L plain radiograph of the wrist · lat · image size 501x1036:
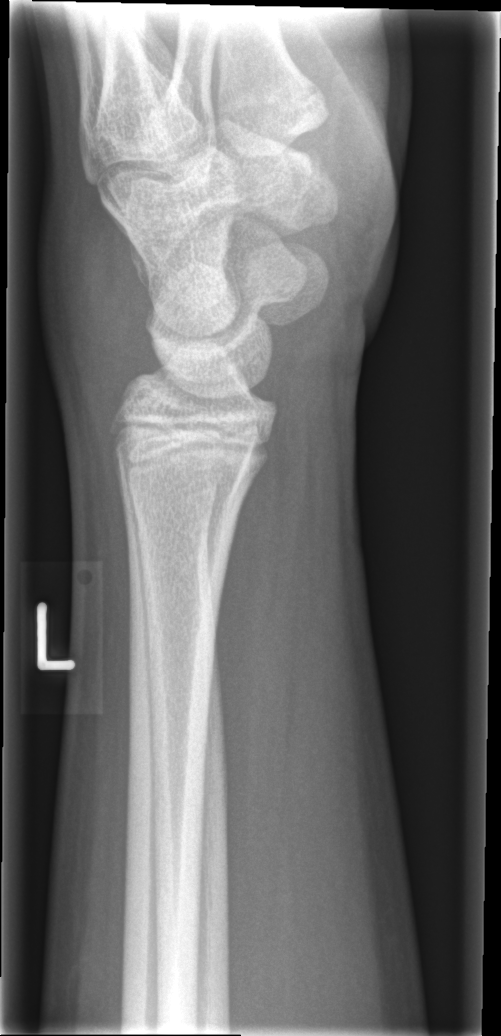

- No Fx annotated.